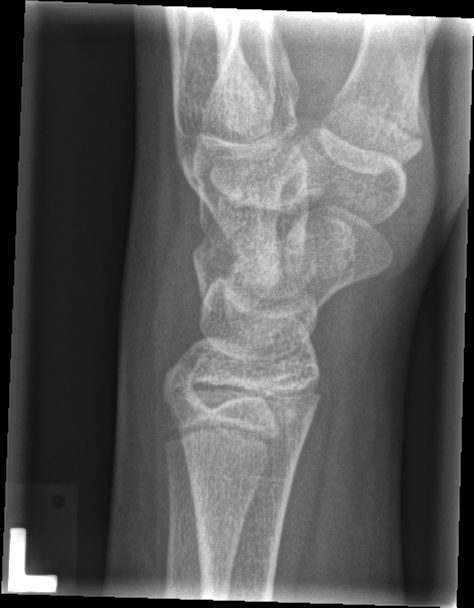

Left wrist plain radiograph of the wrist, lateral view, female, 12 yo, image size 474x608 —
FINDINGS: Fracture: none labeled.